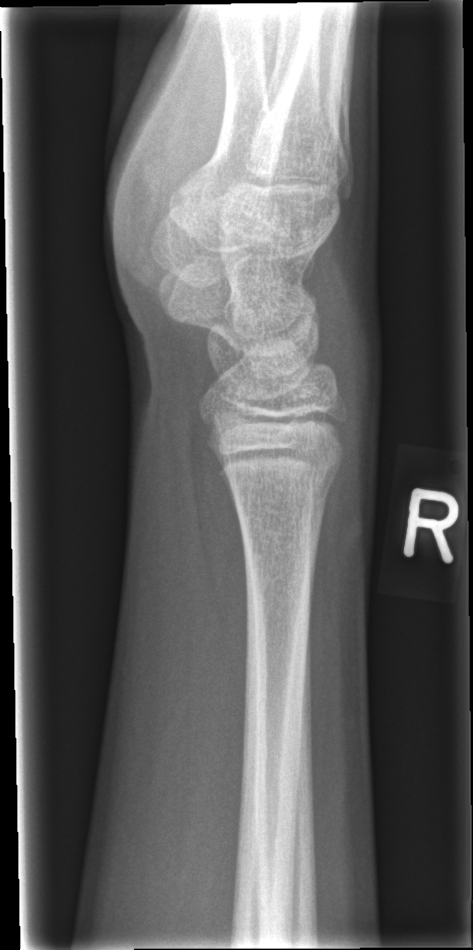 Right wrist plain film; lateral view; 12.2y F —
AO code 23r-M/2.1. Fx identified at 224 460 346 522.